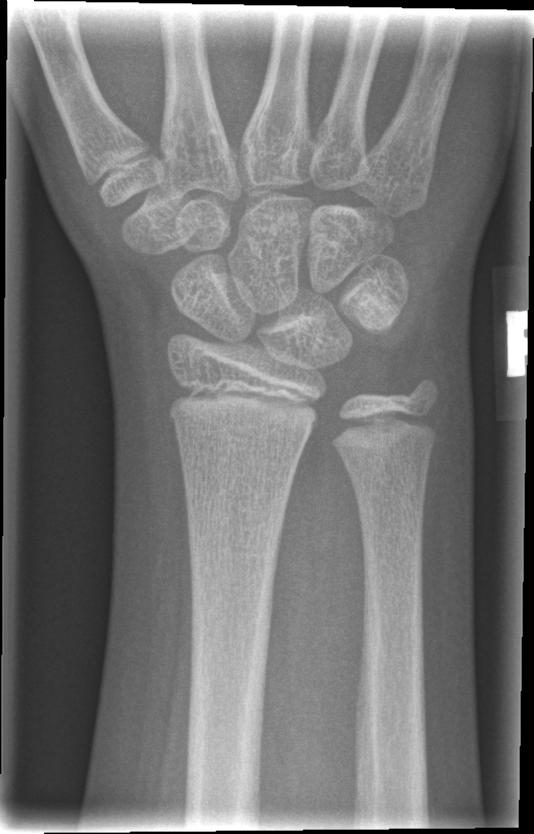

Posteroanterior view, right wrist radiograph, index exam:
Fx: none.